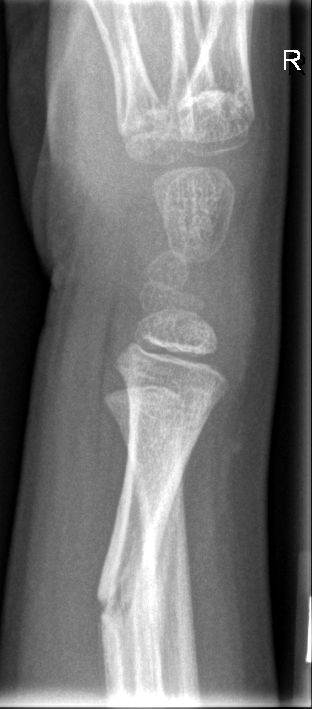
Lateral view · right wrist XR · 7.6-year-old male.
Osteopenia.
Fracture — 90 563 161 656.